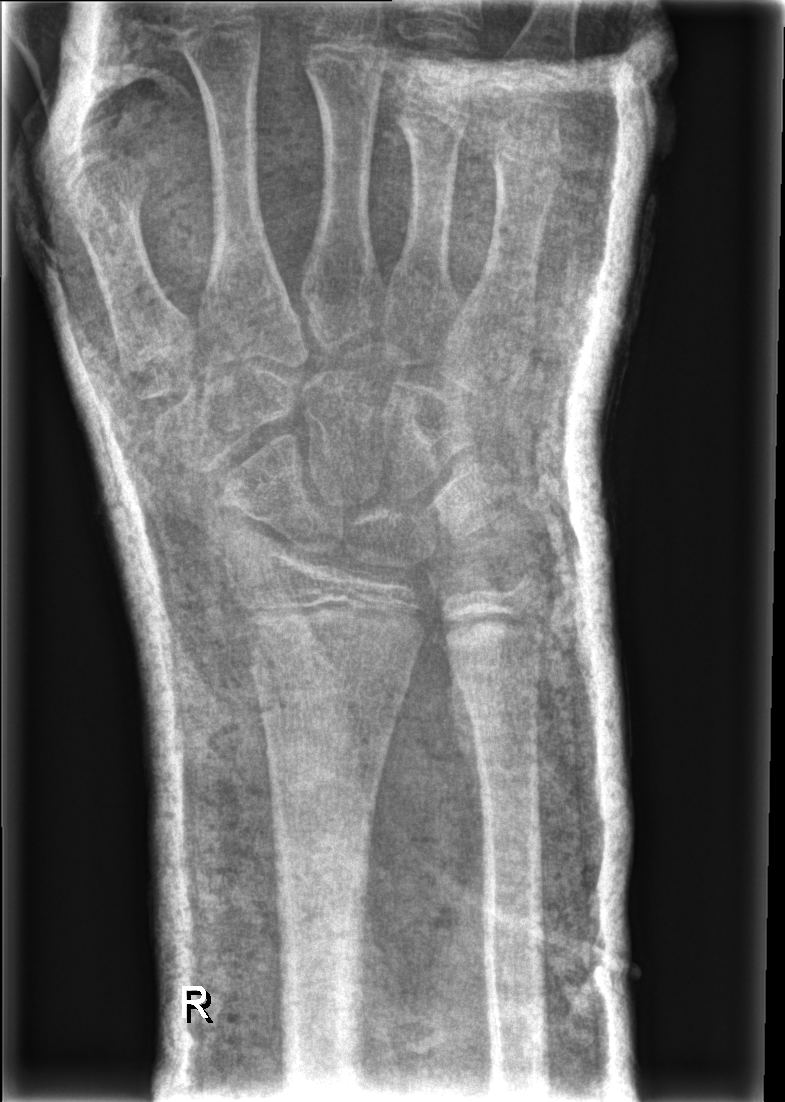 Rt wrist XR, PA, follow-up, imaged through cast.
Pixel coordinates, top-left origin, xyxy.
Fracture classified AO/OTA 23r-M/2.1.
Fx identified at <246,648>-<414,709>.